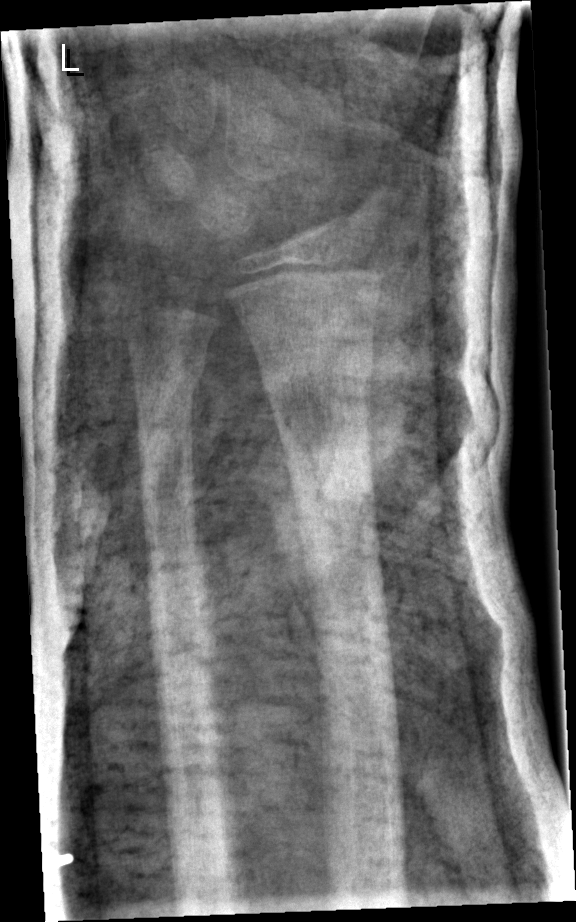
PA projection, Lt wrist X-ray, follow-up study, acquired on Siemens.
(pixel coordinates, top-left origin, xyxy)
AO code: 23-M/3.1
Bone fracture: [254, 340, 378, 430] [126, 348, 209, 401]